Lt wrist X-ray | lateral | subsequent exam 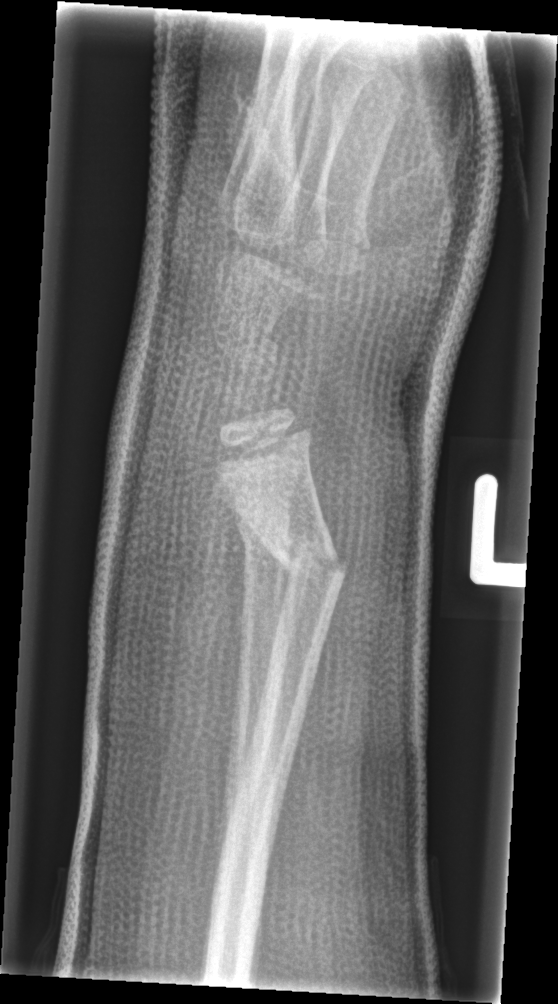

Fracture identified at 259,525,352,600.
AO/OTA classification: 23r-M/3.1; 23u-M/2.1.